Left wrist pediatric wrist radiograph | posteroanterior view | age 12.3 y, boy: 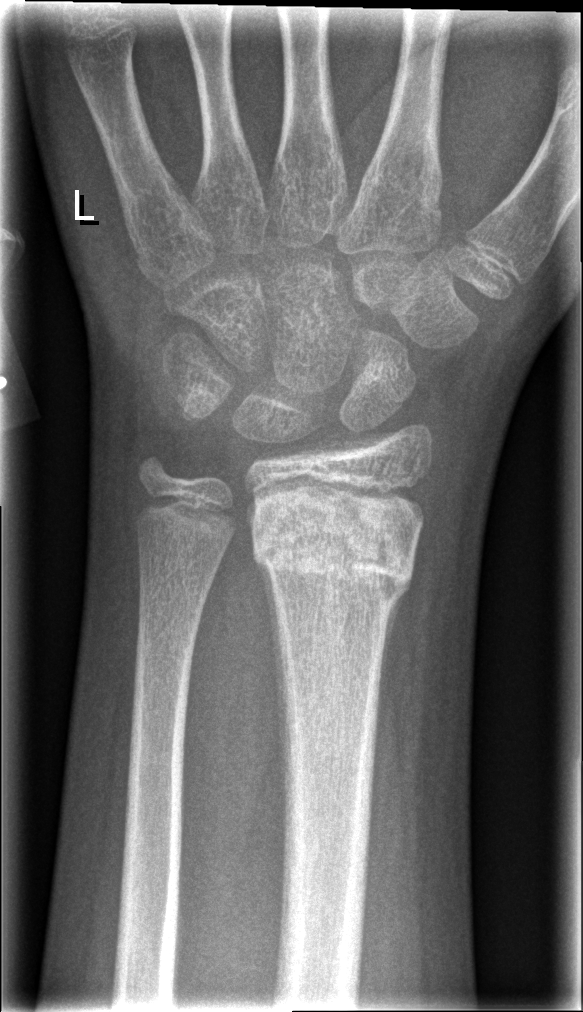 (pixel coordinates, top-left origin, xyxy)
periosteal new bone: 2 @ [x1=257, y1=559, x2=289, y2=796]; [x1=374, y1=583, x2=410, y2=774]
Fx: 1 @ [x1=240, y1=507, x2=427, y2=606]